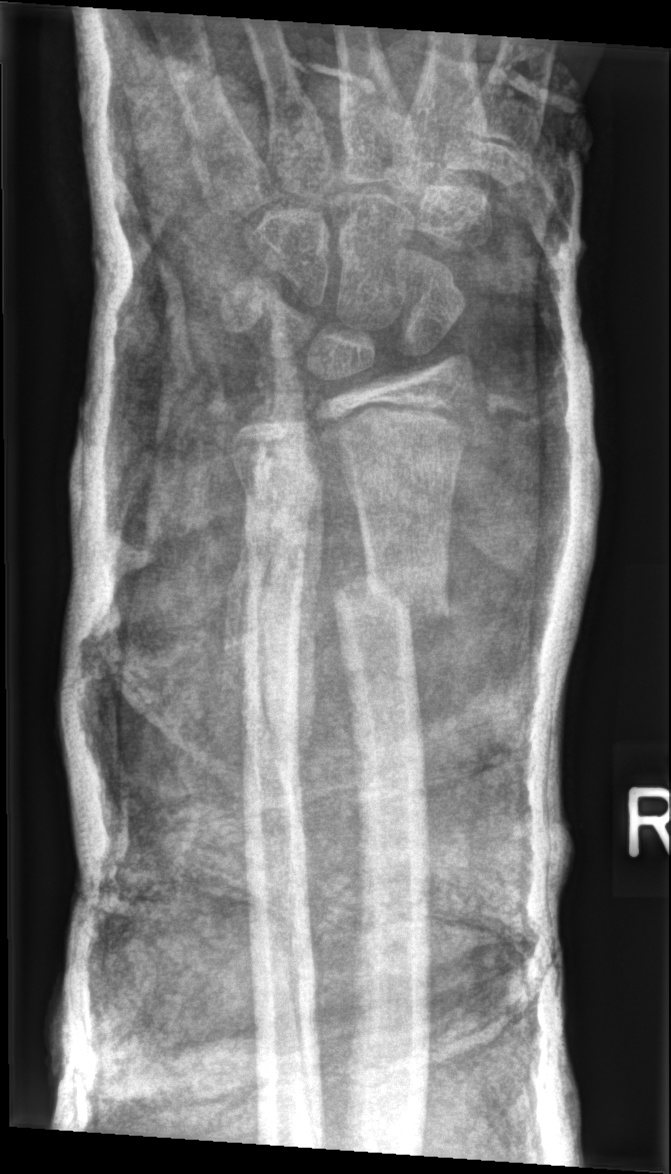
PA/AP view · Rt wrist plain film · 9.3-year-old female · subsequent exam · in cast · detector: Siemens.
Pixel coordinates, top-left origin, xyxy.
Bone fracture: bbox(329, 565, 455, 629).
AO code 23r-M/3.1; 23u-M/2.1.